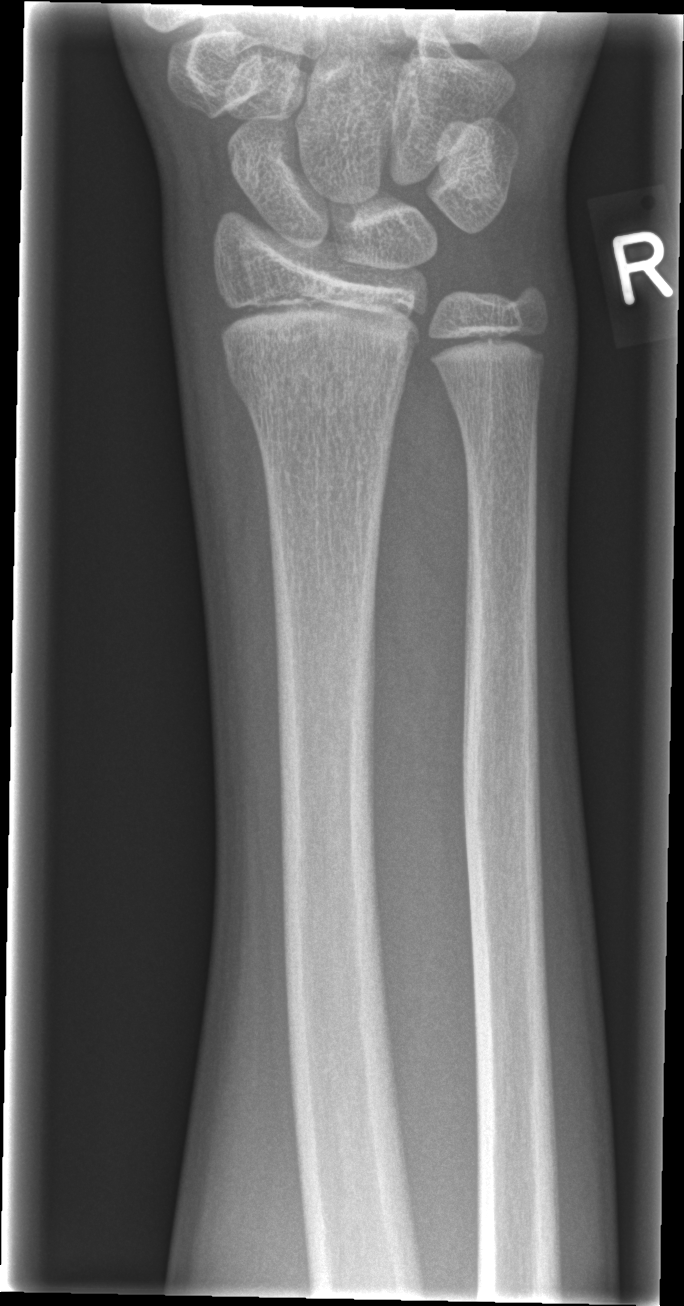
Rt wrist X-ray, frontal projection —
FINDINGS: Fracture classified AO/OTA 23r-M/2.1. Fracture — (225, 343, 413, 417).